Rt wrist X-ray | lat view | acquired on Siemens | image width 75.3 mm.

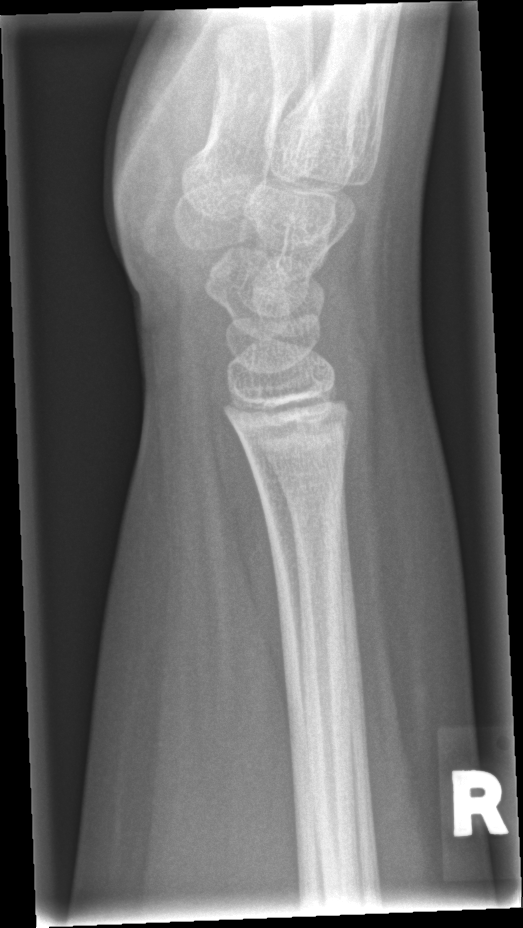

FINDINGS — No fracture labeled.